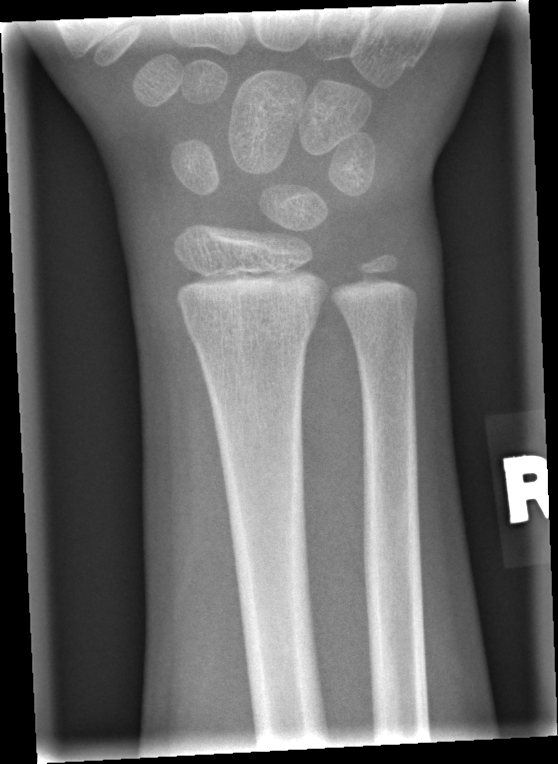

Right pediatric wrist radiograph · PA projection · 6.7y M · 80.4 mm image width · 558x764.
Fx = 1 @ (183, 296, 321, 352)